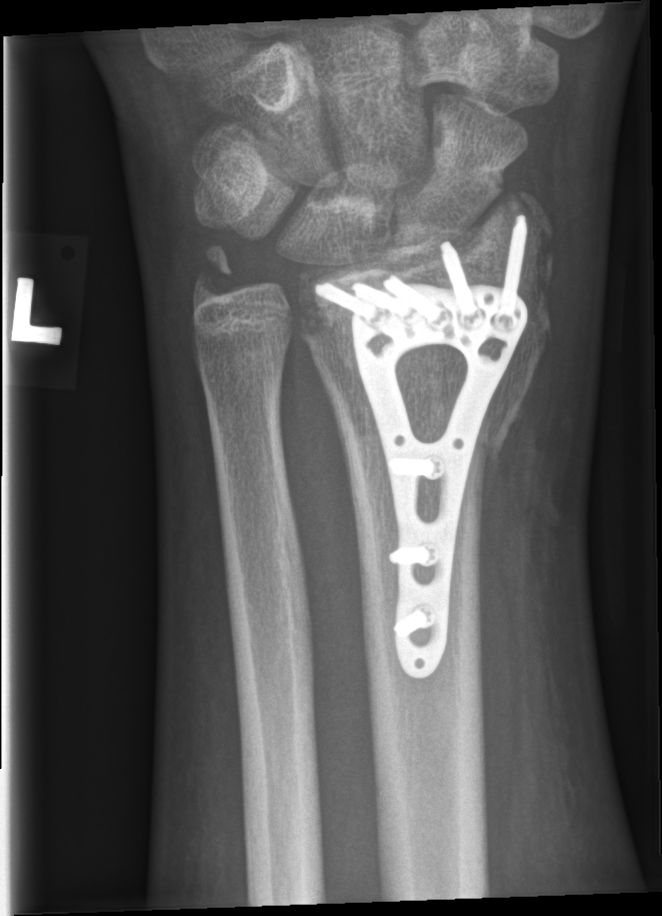

Frontal projection · left wrist pediatric wrist radiograph · subsequent exam · acquired on Siemens:
(pixel coordinates, top-left origin, xyxy)
fracture: bbox(294, 182, 555, 474), bbox(189, 240, 241, 312)
metal: bbox(307, 206, 533, 686)
AO/OTA: 23r-M/3.1; 23u-E/7